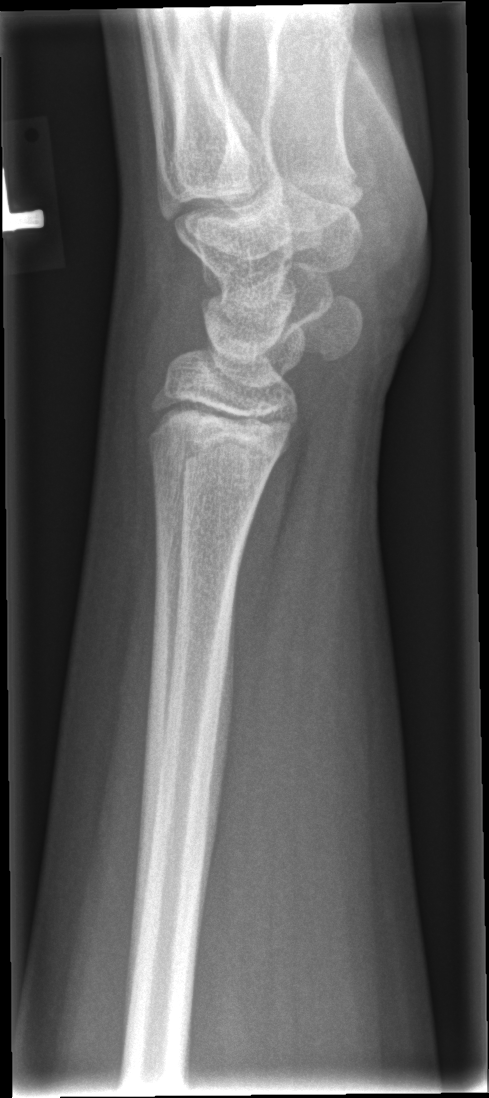

Lateral | left pediatric wrist radiograph | index exam:
* Fx: none.